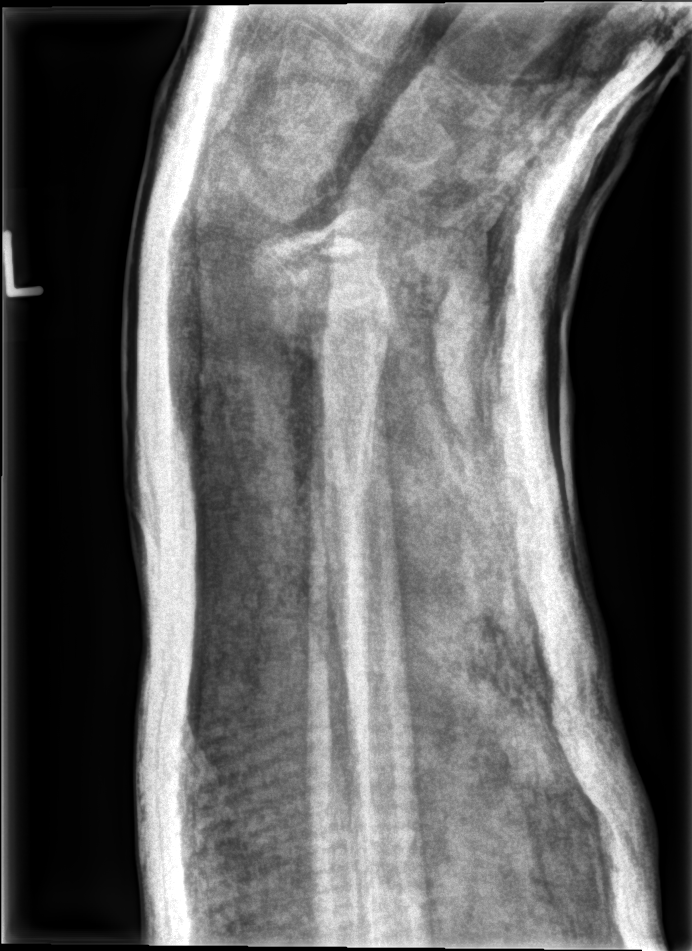 L wrist XR | lateral view —
Fracture — [x1=260, y1=280, x2=405, y2=370].